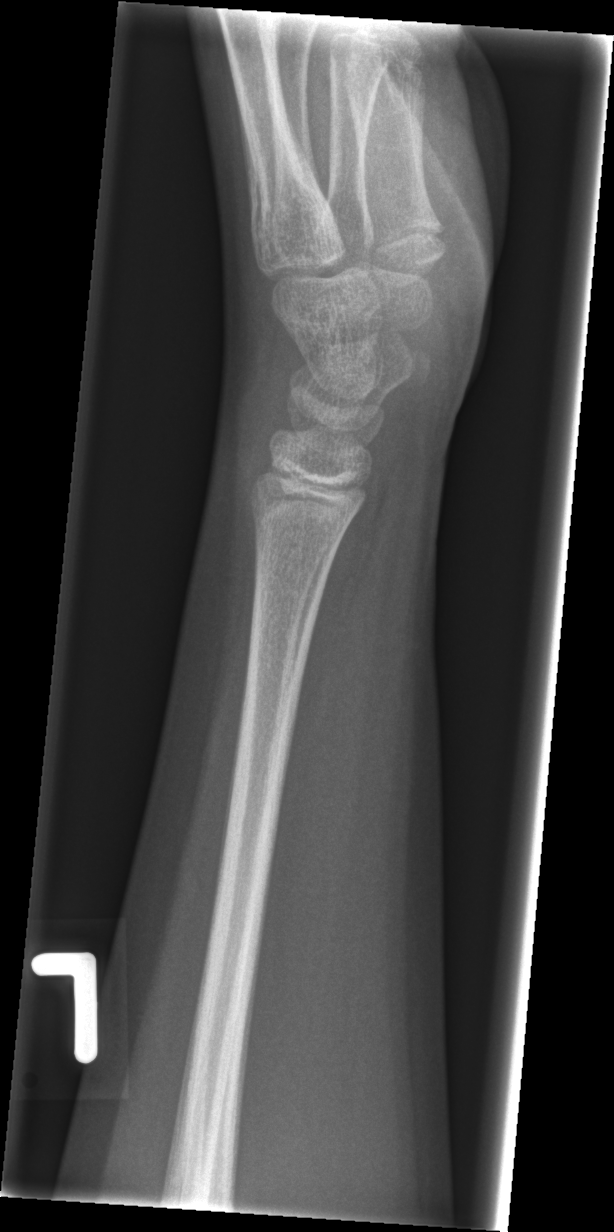

Lat projection, left wrist XR, index exam, 614x1232 —
FINDINGS — No fracture bounding box.